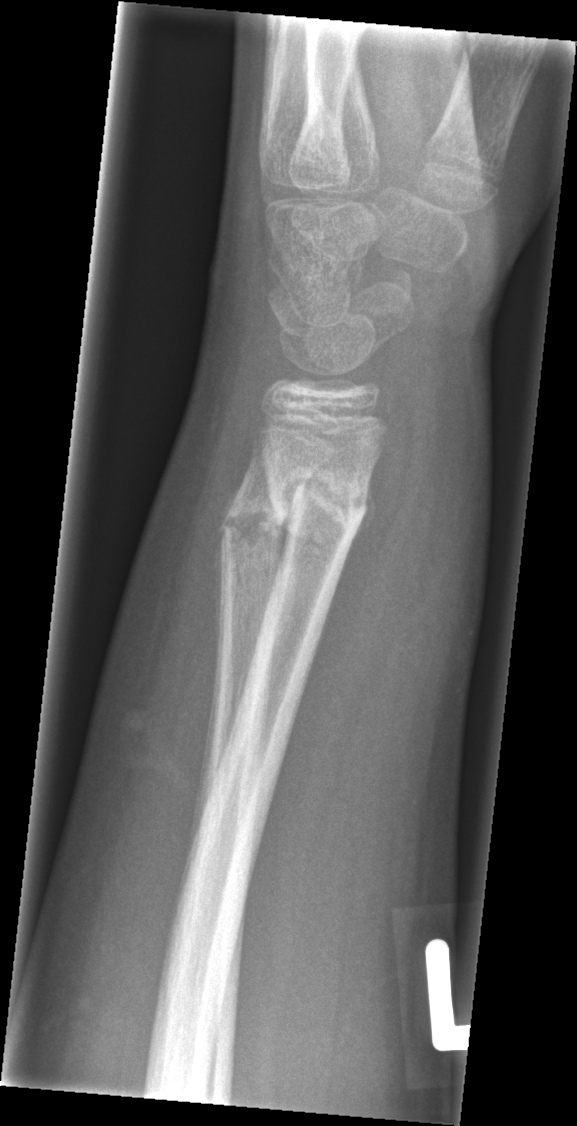
Left wrist pediatric wrist radiograph · lateral · 7.8y F · acquired on Siemens · image size 577x1126.
Fx: (264, 458, 372, 542), (217, 501, 289, 559). Fracture classified AO/OTA 23-M/3.1; 23u-E/7. Osteopenic.